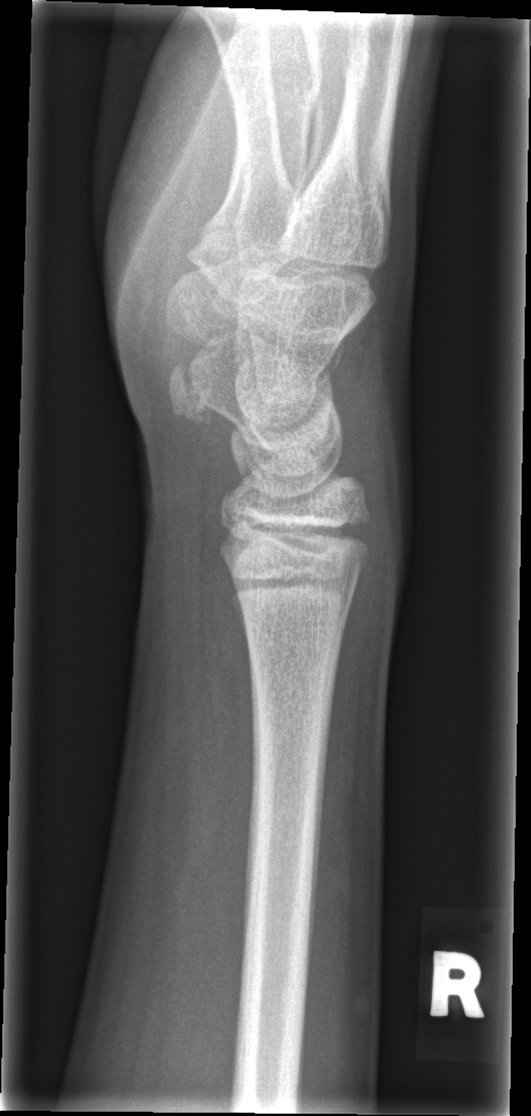

Lateral view | right wrist plain film | 531 by 1116 pixels —
Fracture = none labeled